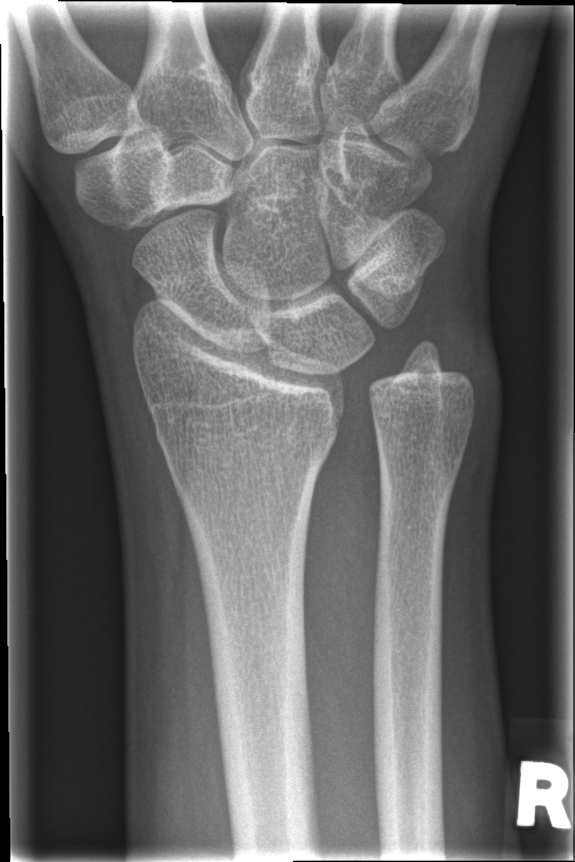
AP projection, right pediatric wrist radiograph, age 16.6 y, female.
bone fracture: none labeled